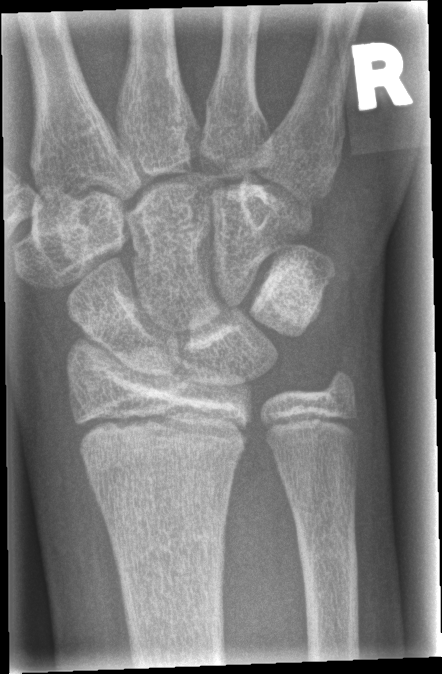 PA · R wrist XR · pediatric patient (female, age 13.4):
FINDINGS: Fracture: 293,523,362,583. AO/OTA classification: 23r-E/2.1; 23u-M/2.1.